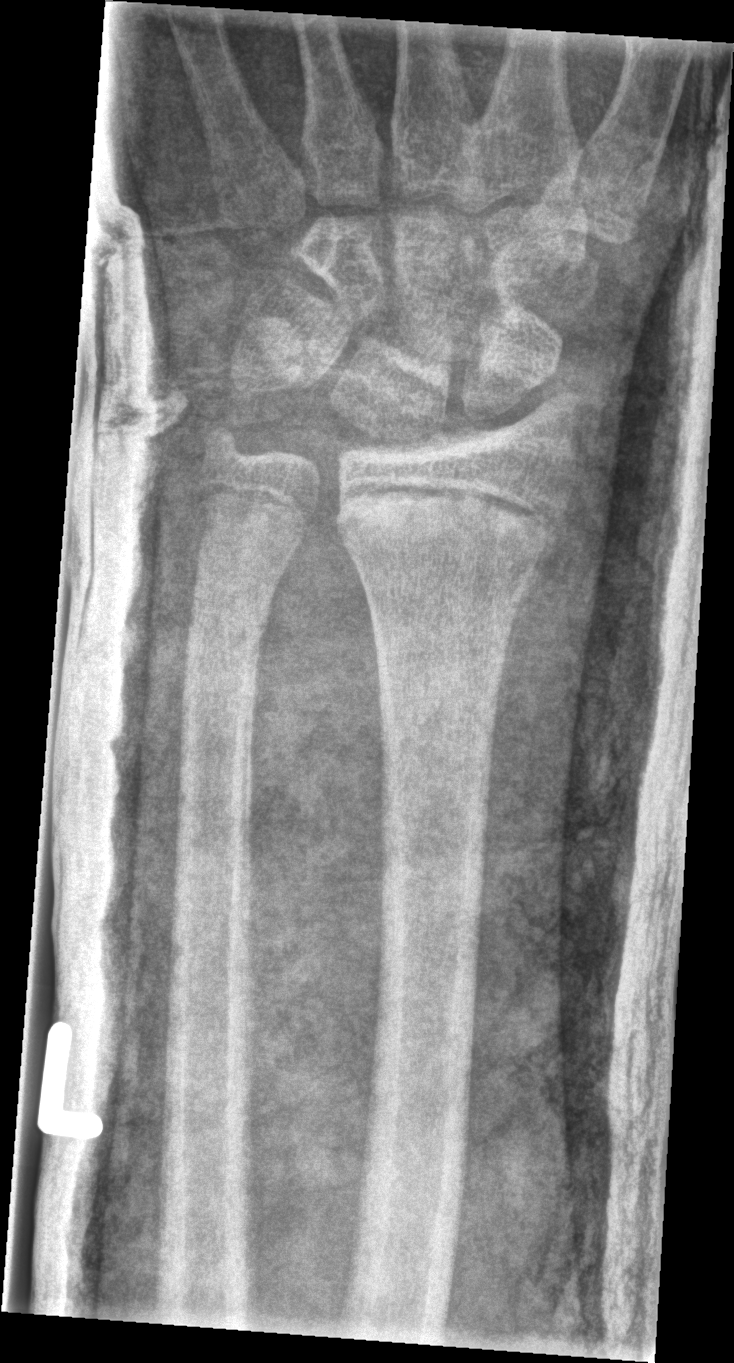

PA/AP projection | Lt wrist XR | follow-up
  # pixel coordinates, top-left origin, xyxy
  ao: 23r-E/2.1; 23u-M/2.1
  fracture: 2 @ (332, 476, 572, 564) (177, 592, 276, 667)